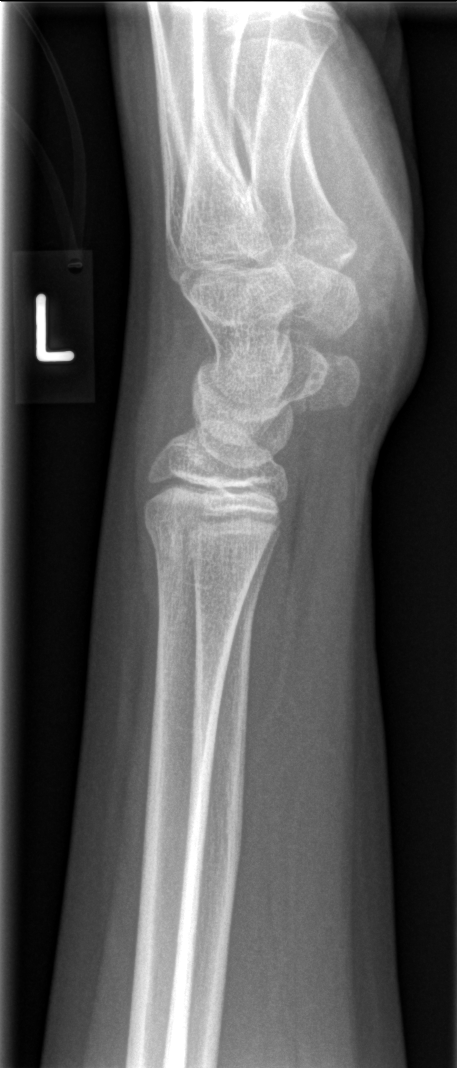 Lateral view | Lt wrist radiograph | 11.8-year-old female.
Boxes as x1,y1,x2,y2 (top-left / bottom-right, pixel units). Bone fracture identified at [141, 515, 277, 579].